AP view, left pediatric wrist radiograph, male, 8 yo, subsequent exam, cast in situ, detector: Siemens, 560 by 792 pixels
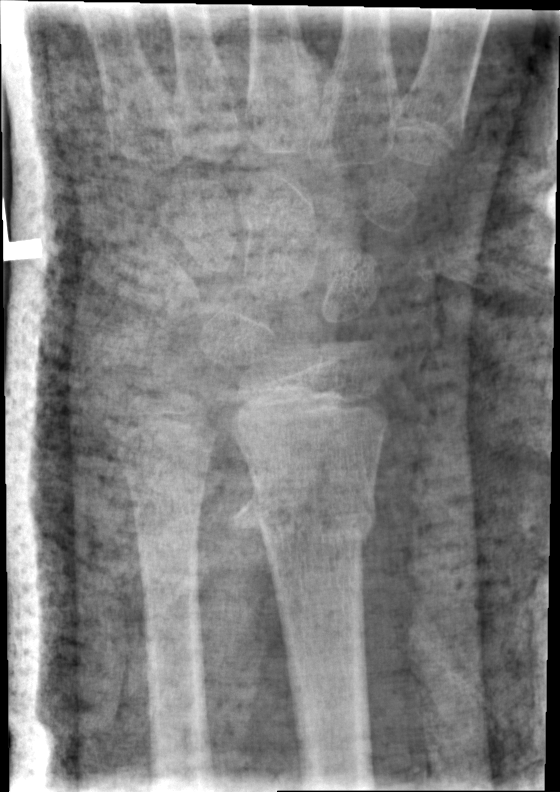
  # bounding boxes in image-pixel xyxy
  fracture: 1 @ <249,475>-<380,560>
  ao: 23r-M/3.1